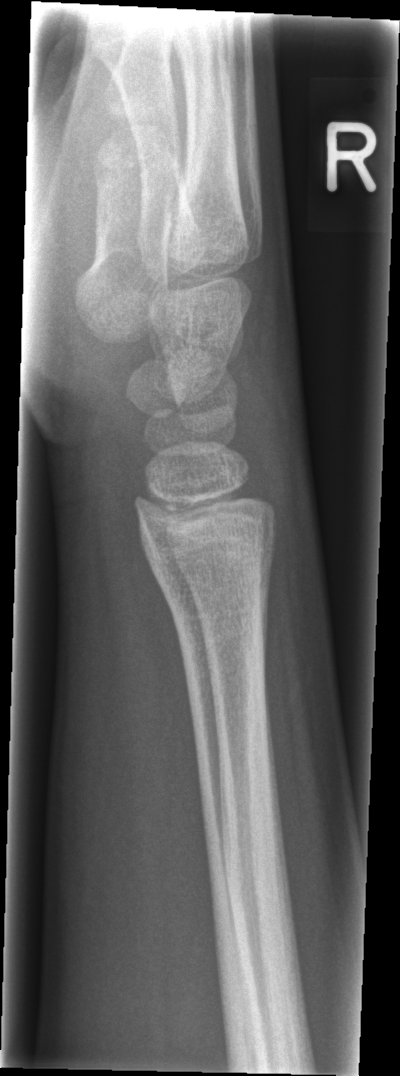

Lat view, right wrist radiograph, male, 10.2 yo, image size 400x1076
Fx = none labeled